Left plain radiograph of the wrist · lat projection · 6.5-year-old female · follow-up · in cast 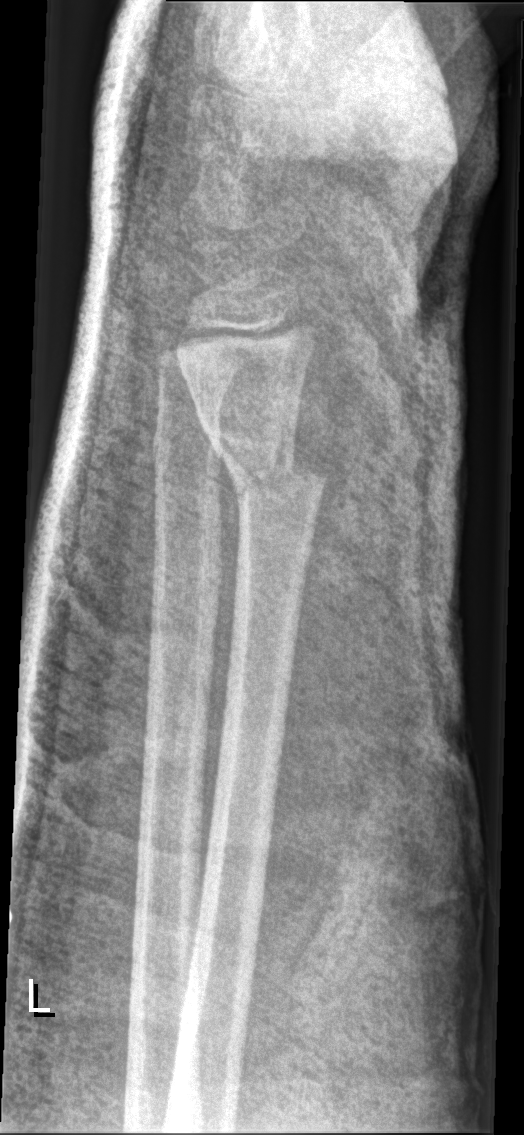

Boxes as x1,y1,x2,y2 (top-left / bottom-right, pixel units).
Fracture identified at 203 430 331 509 | 145 422 227 508.
AO code 23r-M/3.1; 23u-M/2.1.